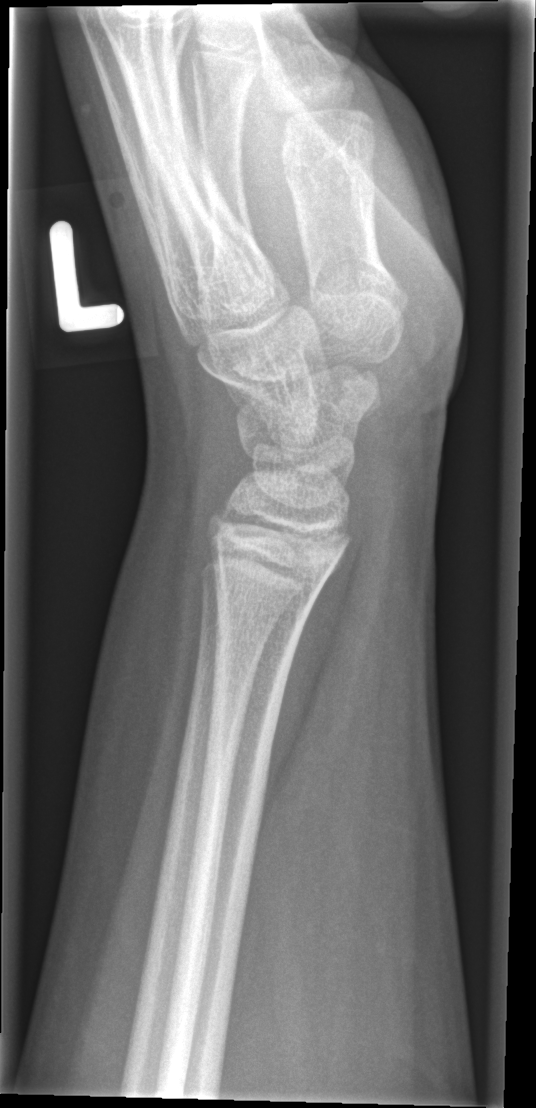

Lat projection, left wrist pediatric wrist radiograph, 11.5y M, 77.2 mm image width.
AO classification = 23u-E/7
Fx = present but not clearly seen in this view